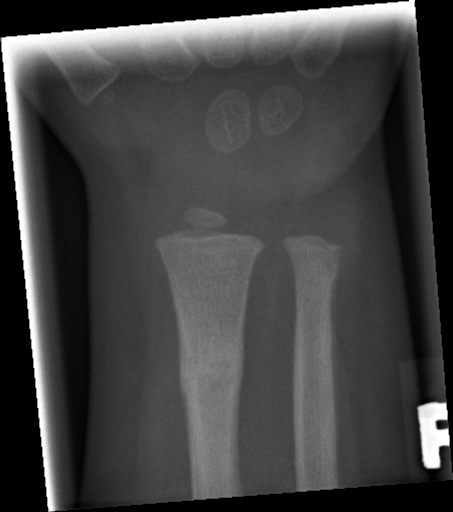
Right wrist X-ray, posteroanterior projection, image 65.2 mm wide
(coordinates are [x1, y1, x2, y2] in image pixels)
AO code = 23-M/3.1
Bone fracture = [x1=175, y1=336, x2=248, y2=400]; [x1=286, y1=248, x2=344, y2=295]
Periosteal reaction = [x1=330, y1=260, x2=341, y2=409]